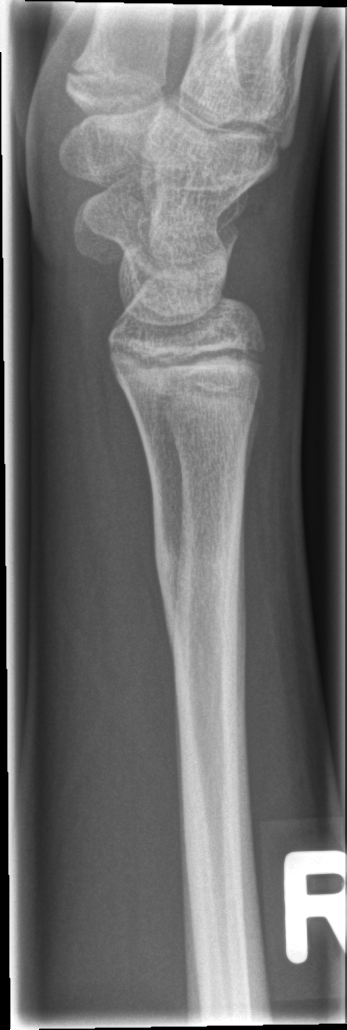
Rt wrist XR | lat projection | pediatric patient (female, age 13.5) | acquired on Siemens | 50.0 mm image width | image size 347x1030
FINDINGS: (bounding boxes in image-pixel xyxy) One fracture at (left=150, top=537, right=245, bottom=666).